AP projection | right wrist pediatric wrist radiograph | age 11.6 y, female | presentation radiograph | 513 by 1238 pixels —
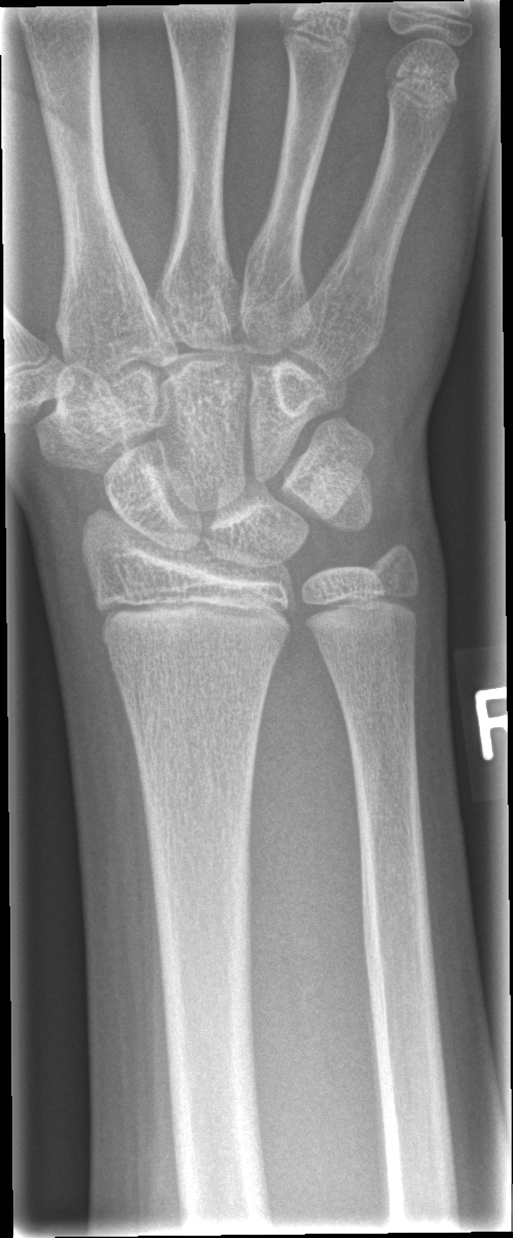
FINDINGS — No Fx annotated.